Frontal projection · left wrist plain film · male, 9.7 yo. 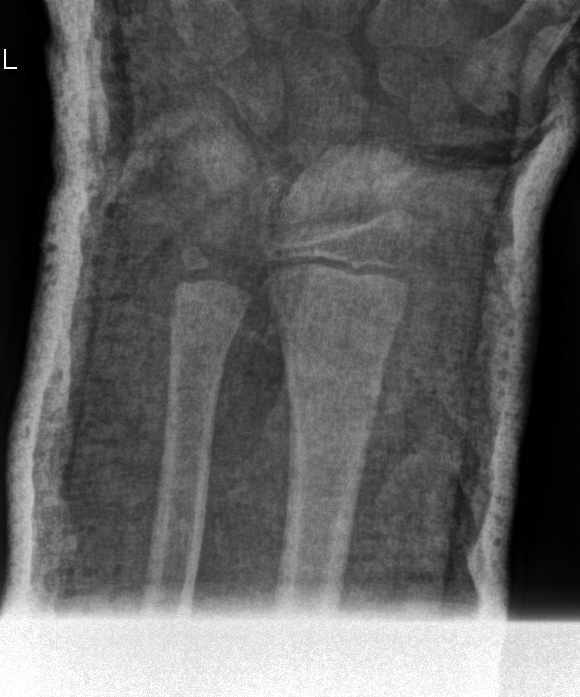 Fx = 282,349,385,418
AO/OTA = 23r-M/3.1